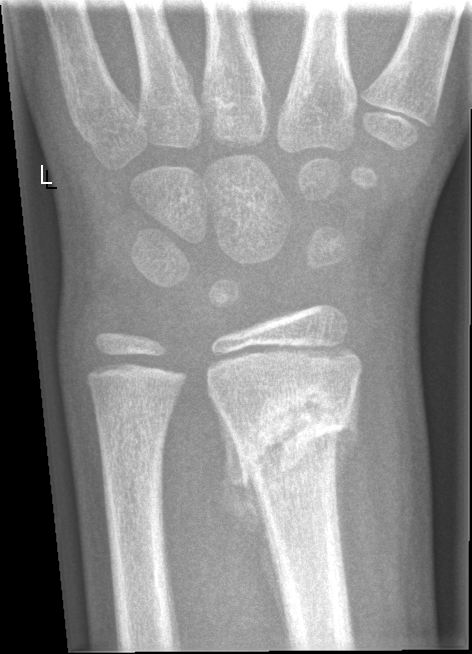 Left plain radiograph of the wrist · PA/AP view:
Pixel coordinates, top-left origin, xyxy.
One fracture at <232,412>-<357,491>.
Osteopenic.
Periosteal reaction identified at <208,391>-<290,645>, <330,370>-<362,582>.